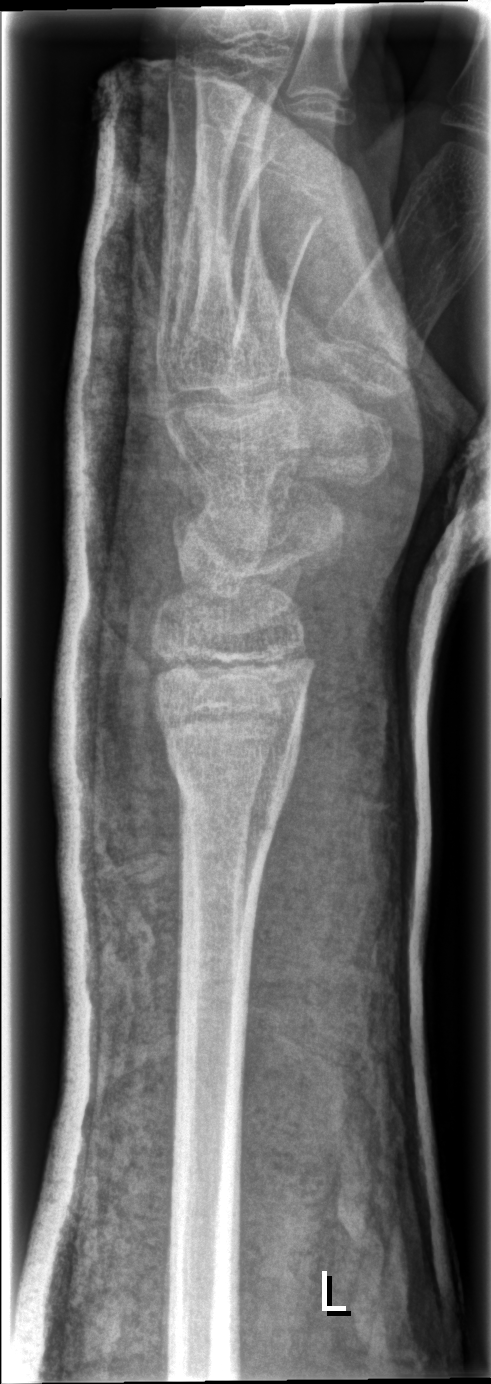 Lateral view; Lt wrist plain film; 491x1384 —
FINDINGS: (coordinates are [x1, y1, x2, y2] in image pixels) Fx — <159,736>-<303,841>.